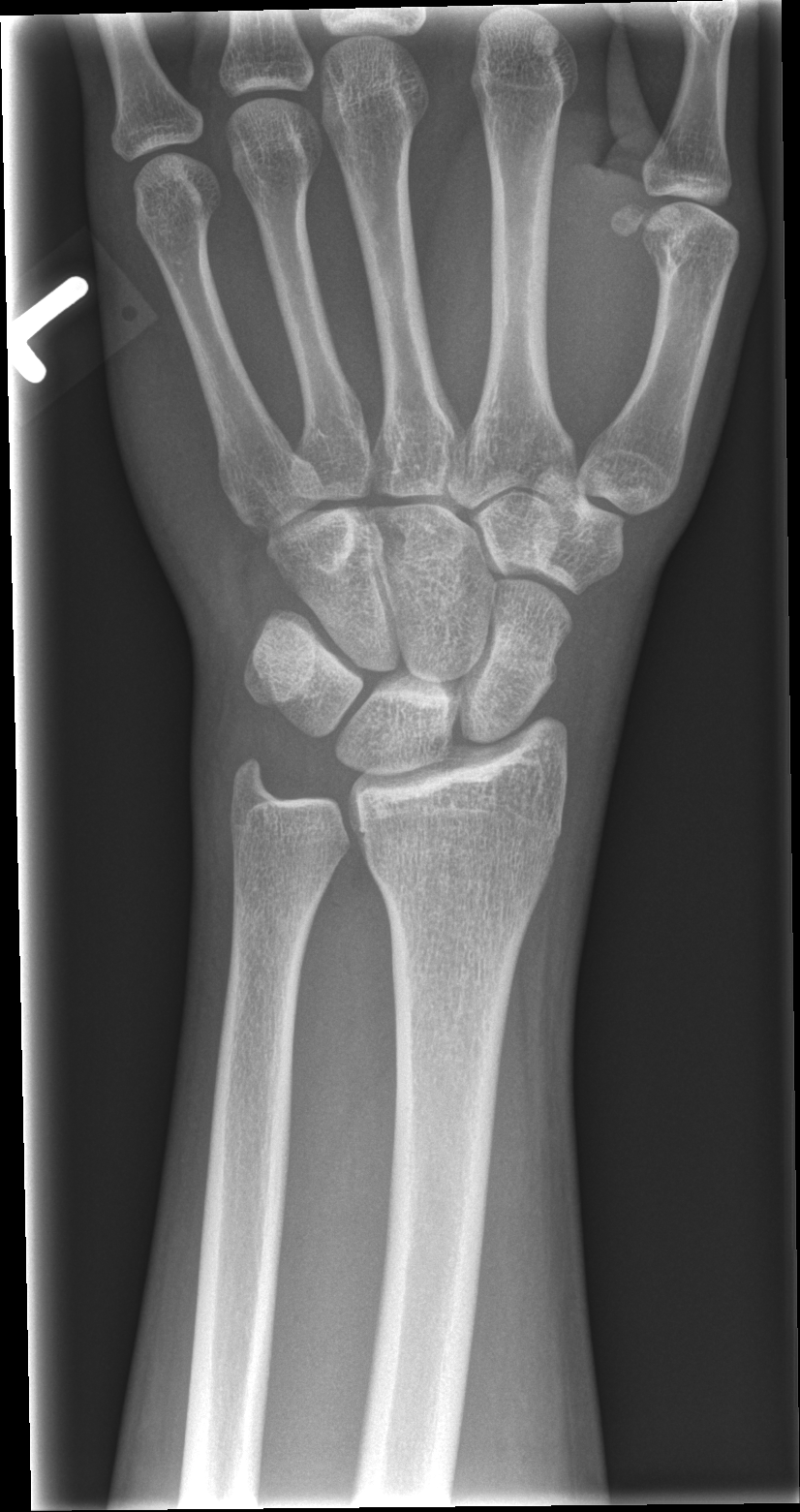

L wrist X-ray | posteroanterior view | 16.7y M —
  fracture: present but not clearly seen in this view